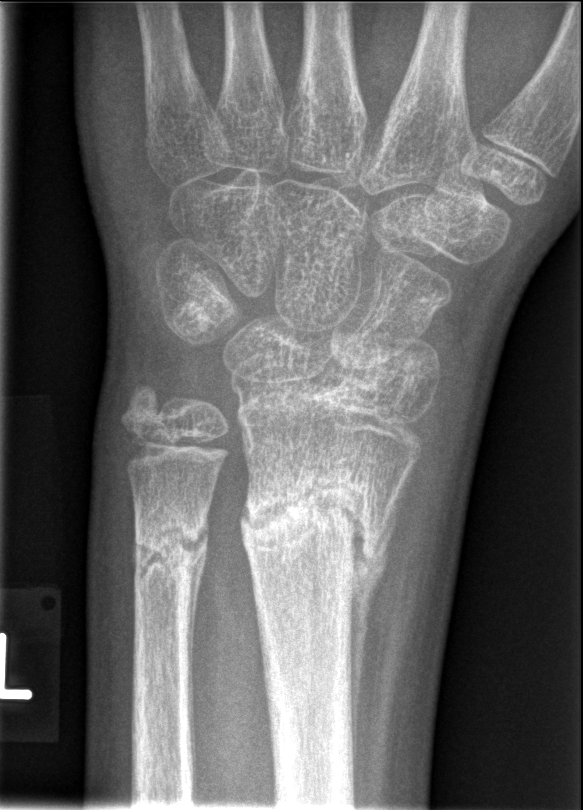 Posteroanterior projection, left wrist plain radiograph of the wrist, 13.5-year-old boy, follow-up, acquired on Siemens.
{
  "osteopenia": "present",
  "ao": "23-M/3.1; 23u-E/7",
  "periostealreaction": "2 @ <343,557>-<389,788>, <185,553>-<208,790>",
  "fracture": "3 @ <234,476>-<390,600> <116,377>-<184,450> <130,515>-<212,574>"
}